Lat, Lt plain radiograph of the wrist, follow-up study, cast present, Siemens, 630 by 1249 pixels — 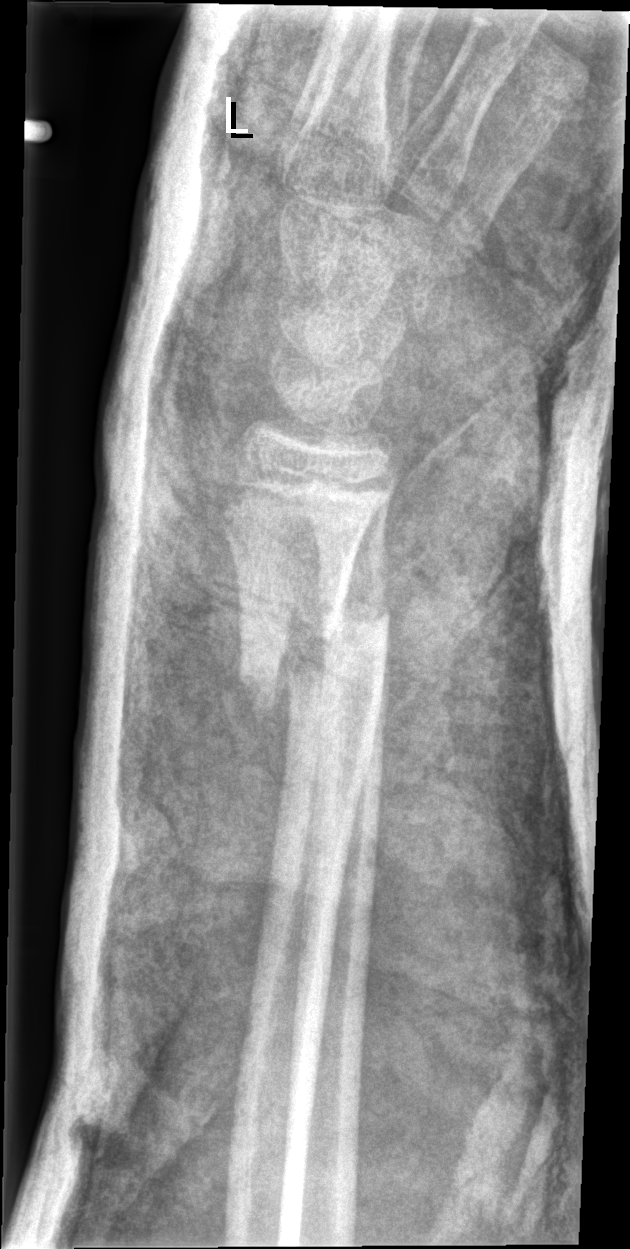
(boxes as x1,y1,x2,y2 (top-left / bottom-right, pixel units))
Fracture = 1 @ (236, 584, 392, 723)
AO classification = 23-M/3.1